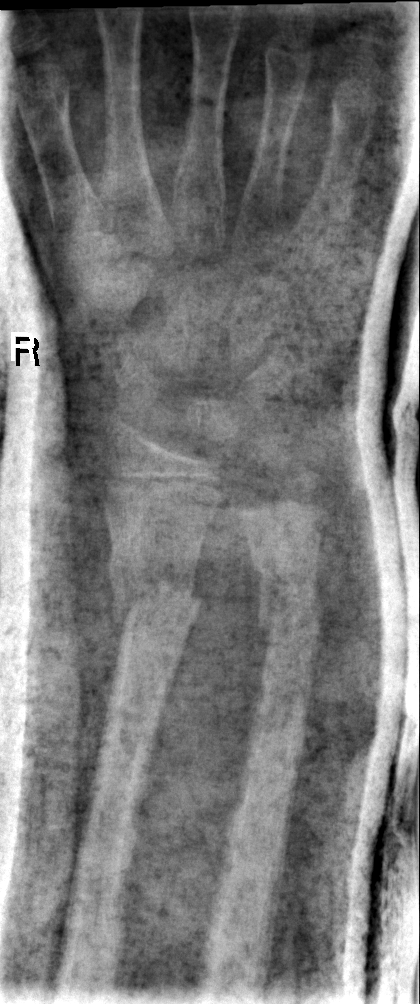
Posteroanterior projection, R pediatric wrist radiograph.
Fractures — (left=104, top=544, right=206, bottom=631) (left=252, top=575, right=327, bottom=656). Fracture classified AO/OTA 23-M/3.1.